Lateral · L wrist plain film · 9.6-year-old boy · follow-up study · detector: Siemens · image size 356x848: 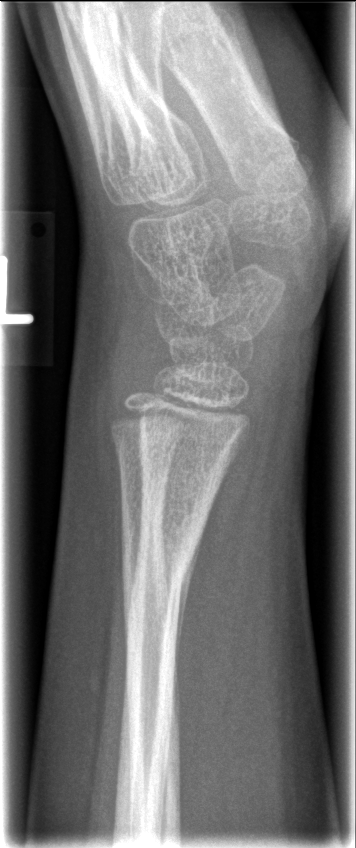 AO code: 23r-M/2.1
Bone fracture: bbox(118, 505, 215, 648)